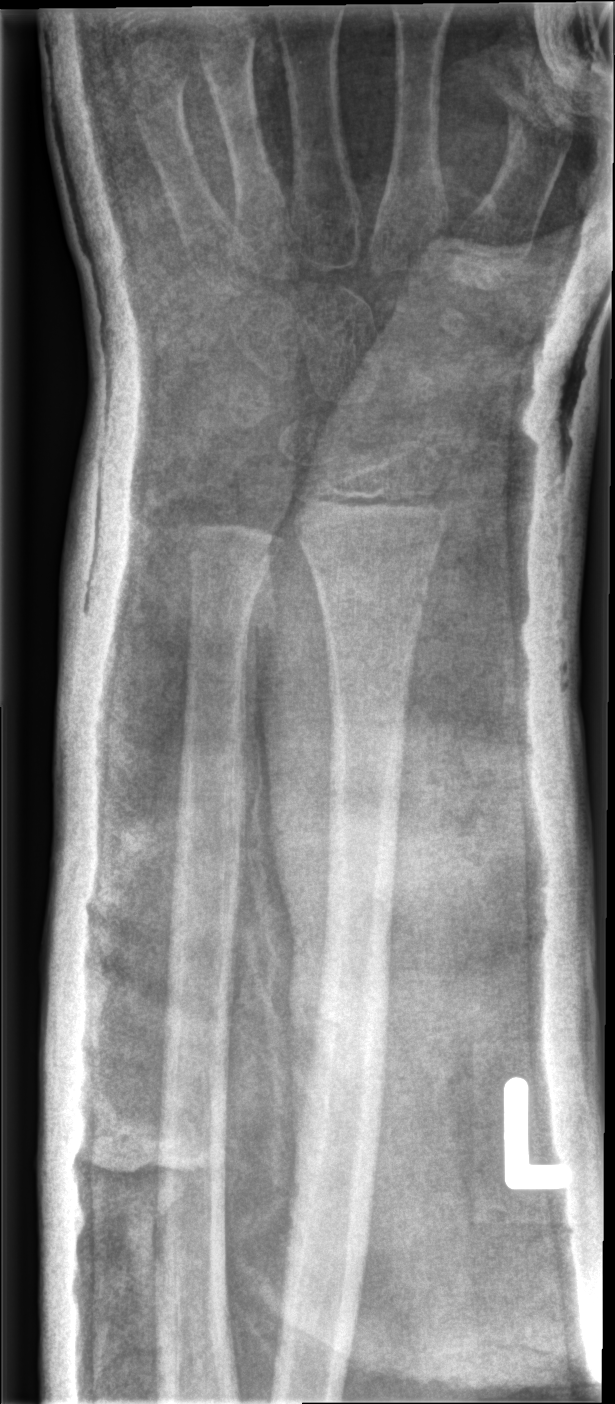
Frontal view · Lt wrist X-ray · pediatric patient (male, age 8.6):
(pixel coordinates, top-left origin, xyxy)
Q: Any fracture seen?
A: Bone fracture: bbox(311, 563, 429, 621)